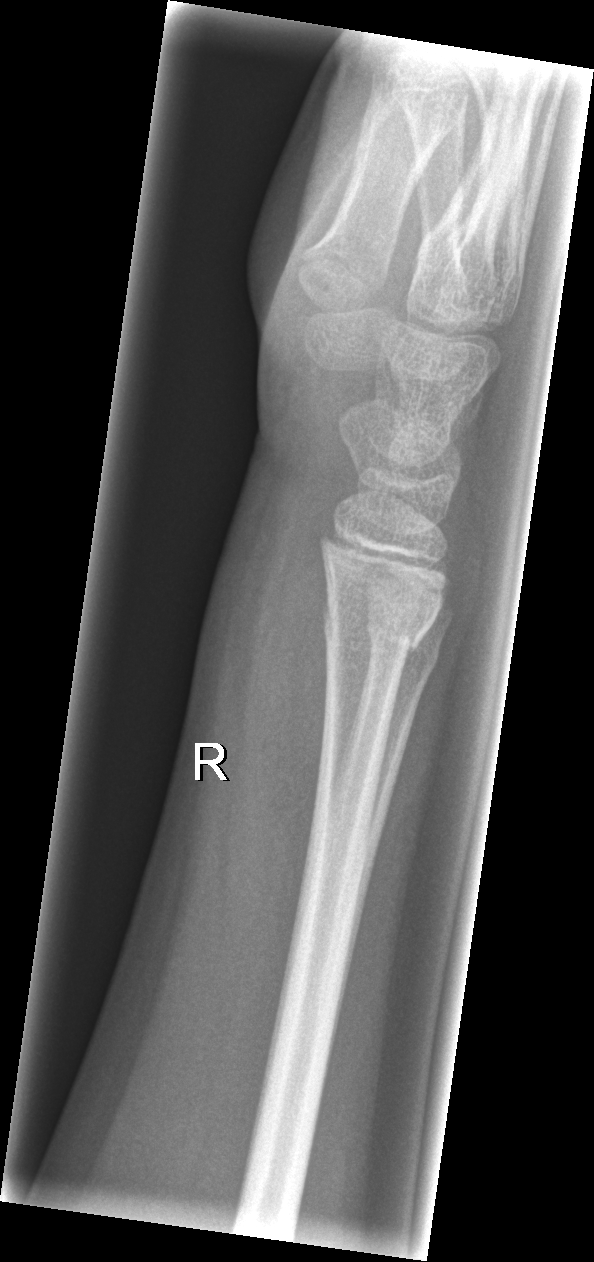

Lat projection; right wrist plain film
FINDINGS — Fx identified at 324 606 427 655
  362 616 441 677. AO code 23-M/3.1. One pronator quadratus fat-pad sign at 253 503 334 968.